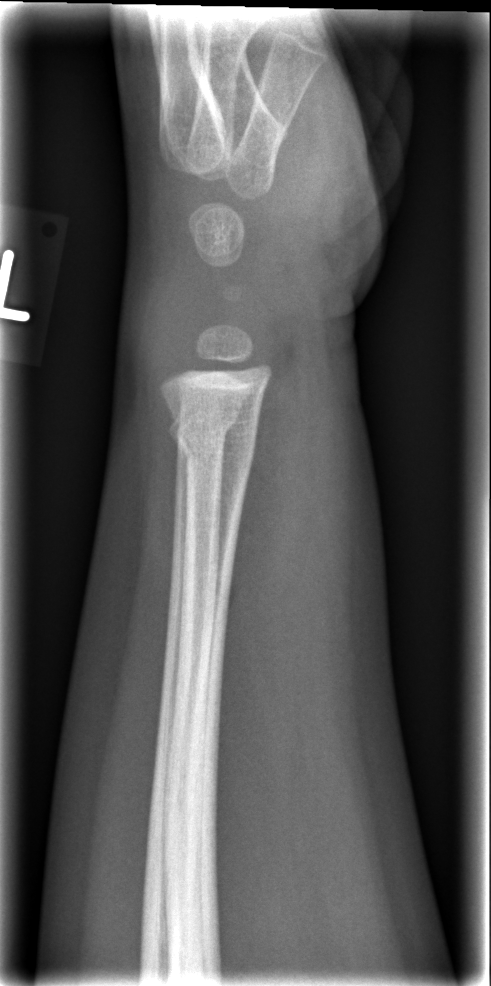 Left wrist radiograph, lateral projection, presentation radiograph, 491x986.
(coordinates are [x1, y1, x2, y2] in image pixels)
Positive pronator fat-pad sign = 1 @ (left=215, top=352, right=315, bottom=659)
Fx = 2 @ (left=165, top=409, right=259, bottom=473) (left=173, top=403, right=242, bottom=452)
AO classification = 23-M/2.1